Right wrist plain film · lat view · index exam:
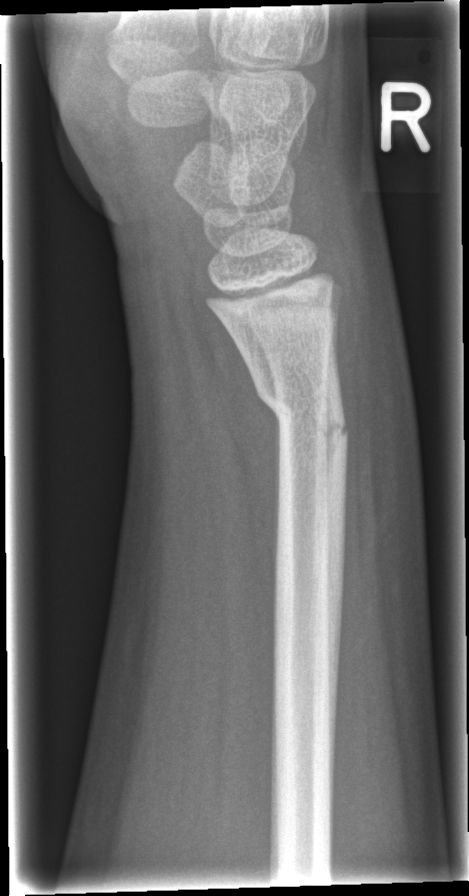 {
  "fracture": "bbox(250, 375, 352, 462)"
}